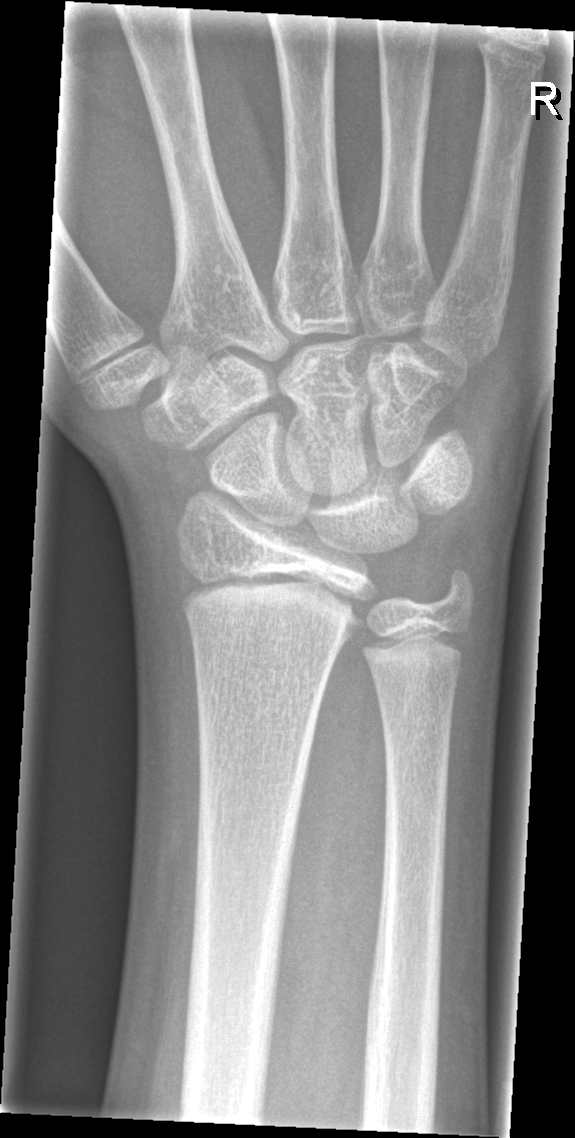

PA/AP view · right wrist radiograph · age 12.6 y, boy
fracture: none labeled